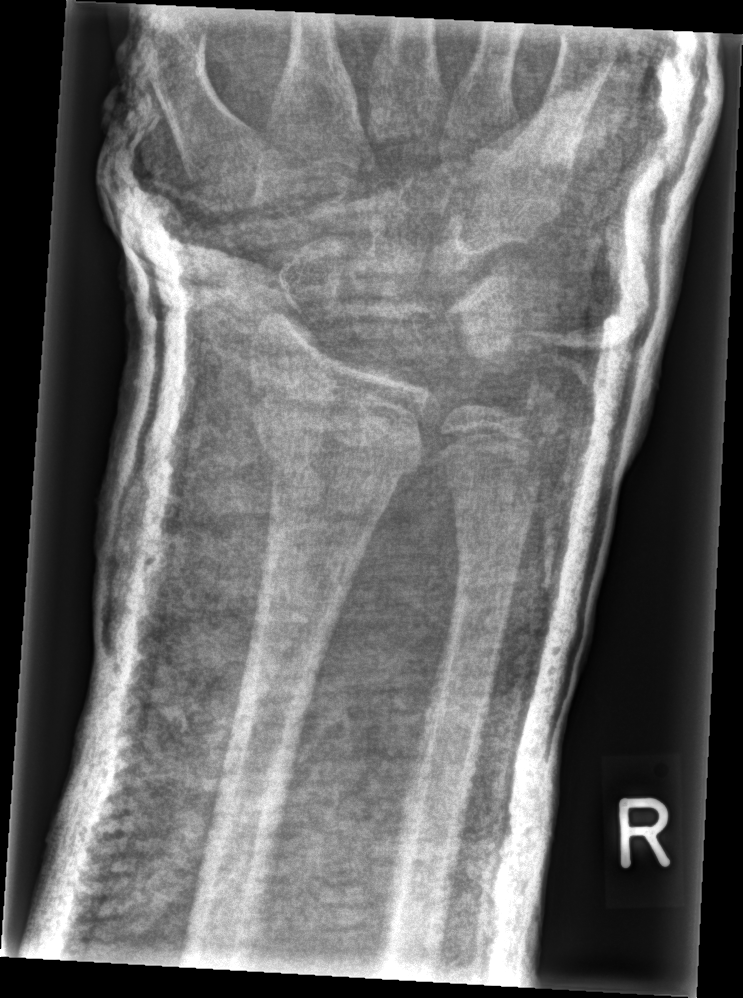

Frontal projection, right wrist plain radiograph of the wrist, follow-up, imaged through cast:
  fracture: 254,397,430,484
  ao: 23r-M/3.1; 23u-E/7